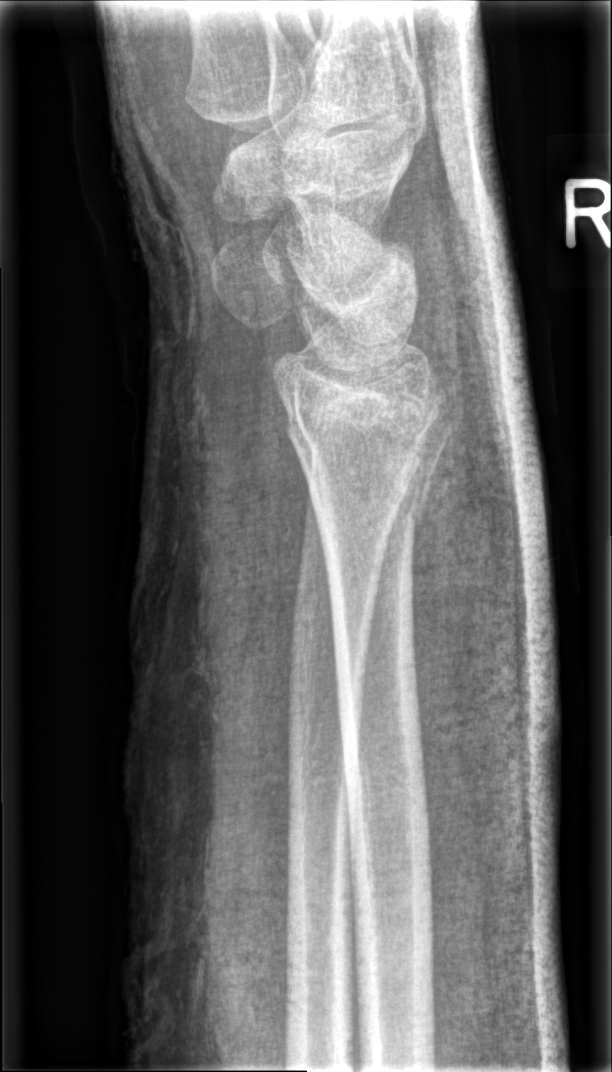
Lat projection; Rt pediatric wrist radiograph; age 17 y, female; follow-up study; image width 88.1 mm —
FINDINGS: (coordinates are [x1, y1, x2, y2] in image pixels) AO/OTA classification: 23r-M/3.1; 23u-E/7. Bone fracture — [x1=275, y1=406, x2=457, y2=537].